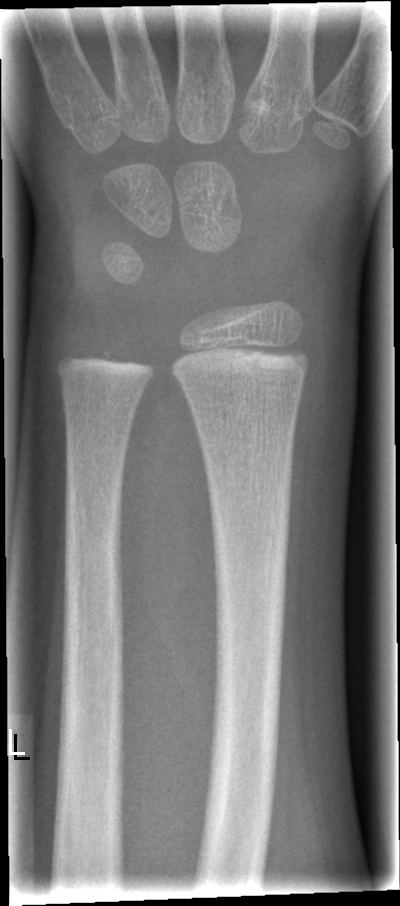 Posteroanterior view · left wrist XR · boy, 5.6 yo · Siemens
Fracture = none labeled